Lat projection | left wrist XR | boy, 11.7 yo | index exam | 433 by 1056 pixels.

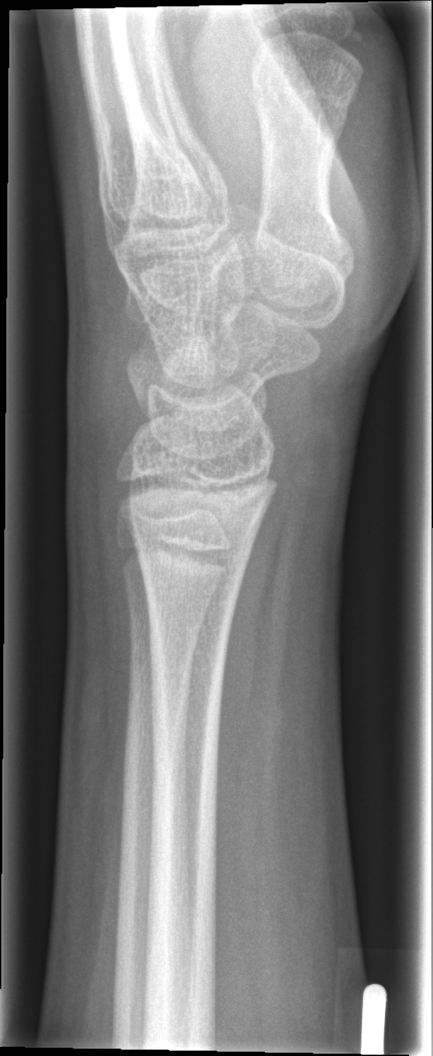 Findings: No fracture annotation.